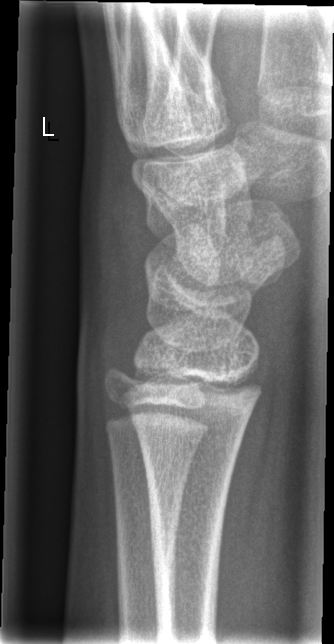
Lat view · left wrist radiograph —
No fracture annotation.